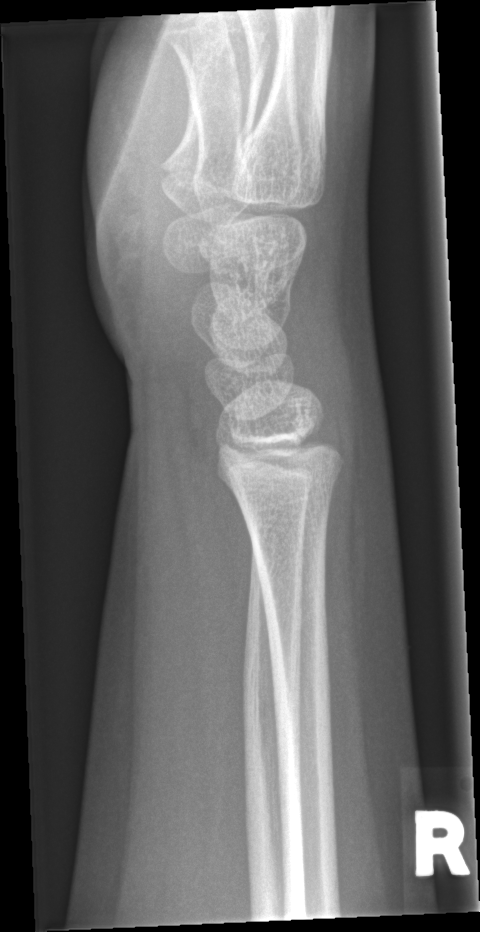
R pediatric wrist radiograph · lateral projection · 8.4-year-old female
Fracture identified at [x1=223, y1=458, x2=346, y2=511].
AO code 23r-M/2.1.